Posteroanterior view, right plain radiograph of the wrist, cast in situ, 538 by 737 pixels —
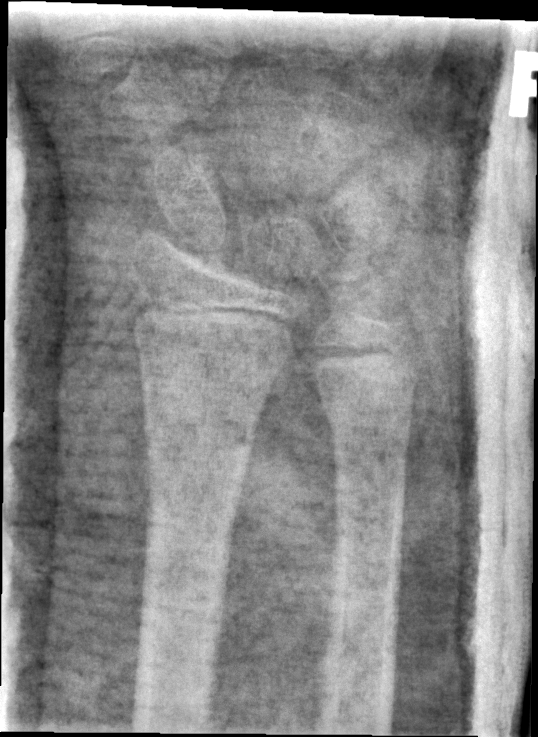
Fractures — bbox(139, 407, 261, 468), bbox(324, 406, 415, 462).